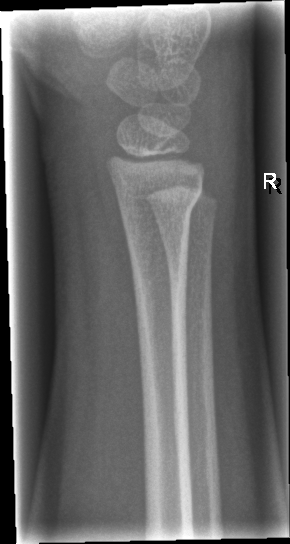
Lateral · R wrist XR —
Bone fracture identified at bbox(115, 177, 205, 222).
AO/OTA classification: 23r-M/2.1.